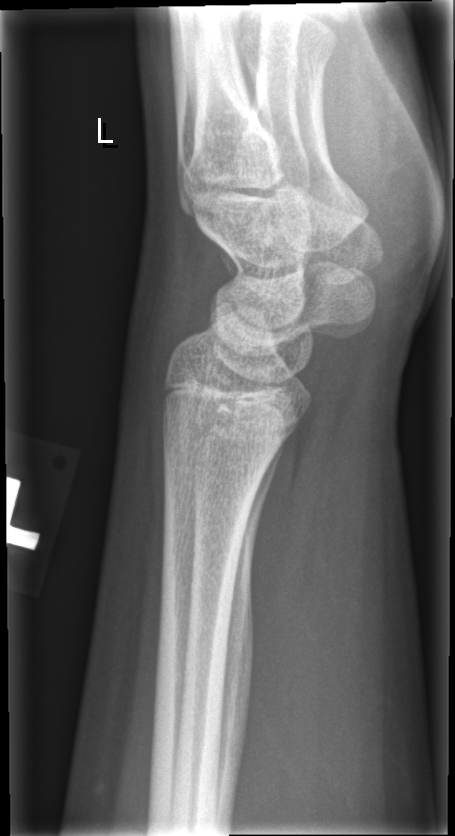
Left wrist XR, lateral projection, 14.5y F, image 65.5 mm wide
No fracture annotation.